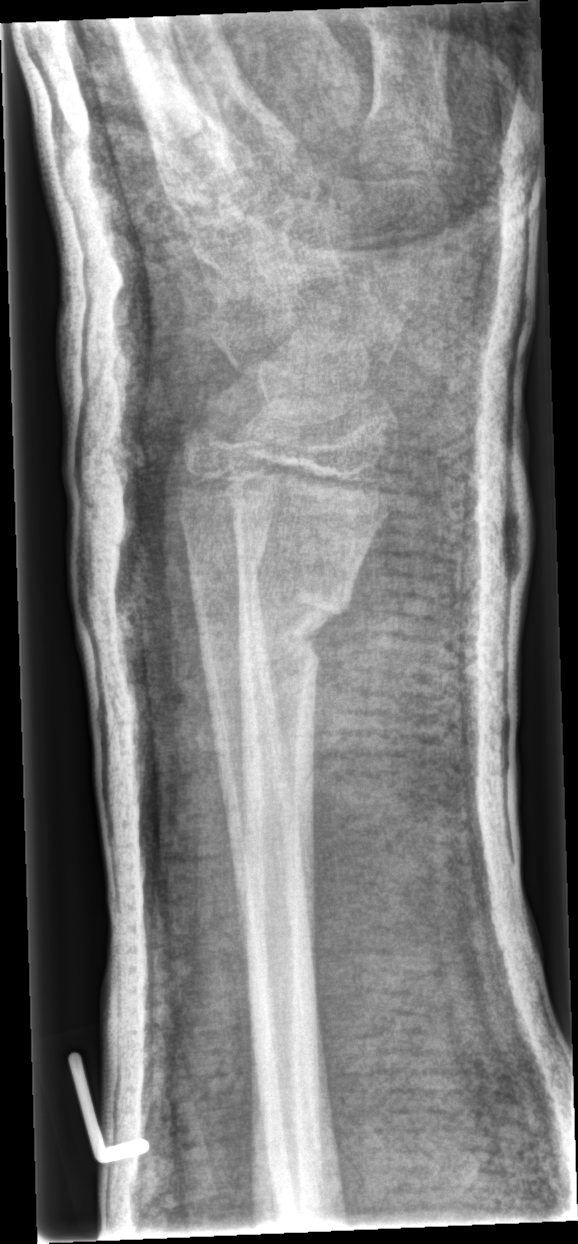
Lat projection | left wrist plain film | pediatric patient (boy, age 12.5)
Q: Fracture present?
A: Two Fx at <234,569>-<356,675>, <183,532>-<273,603>
Q: What is the AO/OTA classification?
A: AO code 23r-M/3.1; 23u-M/2.1